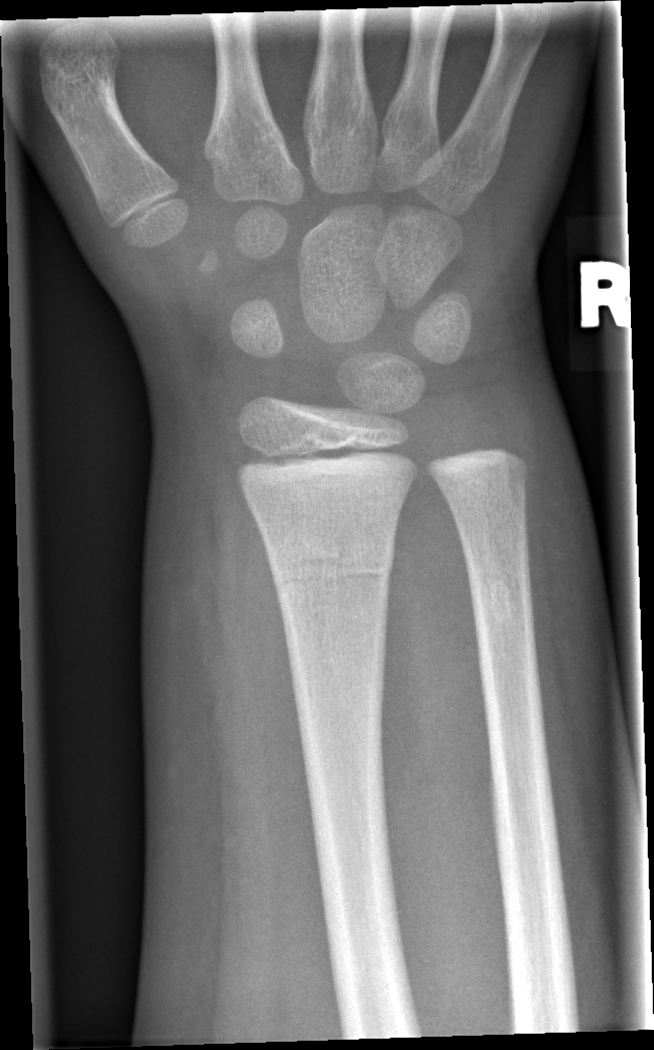
Rt wrist plain film | PA/AP projection | Siemens:
Fracture = 263,538,401,597